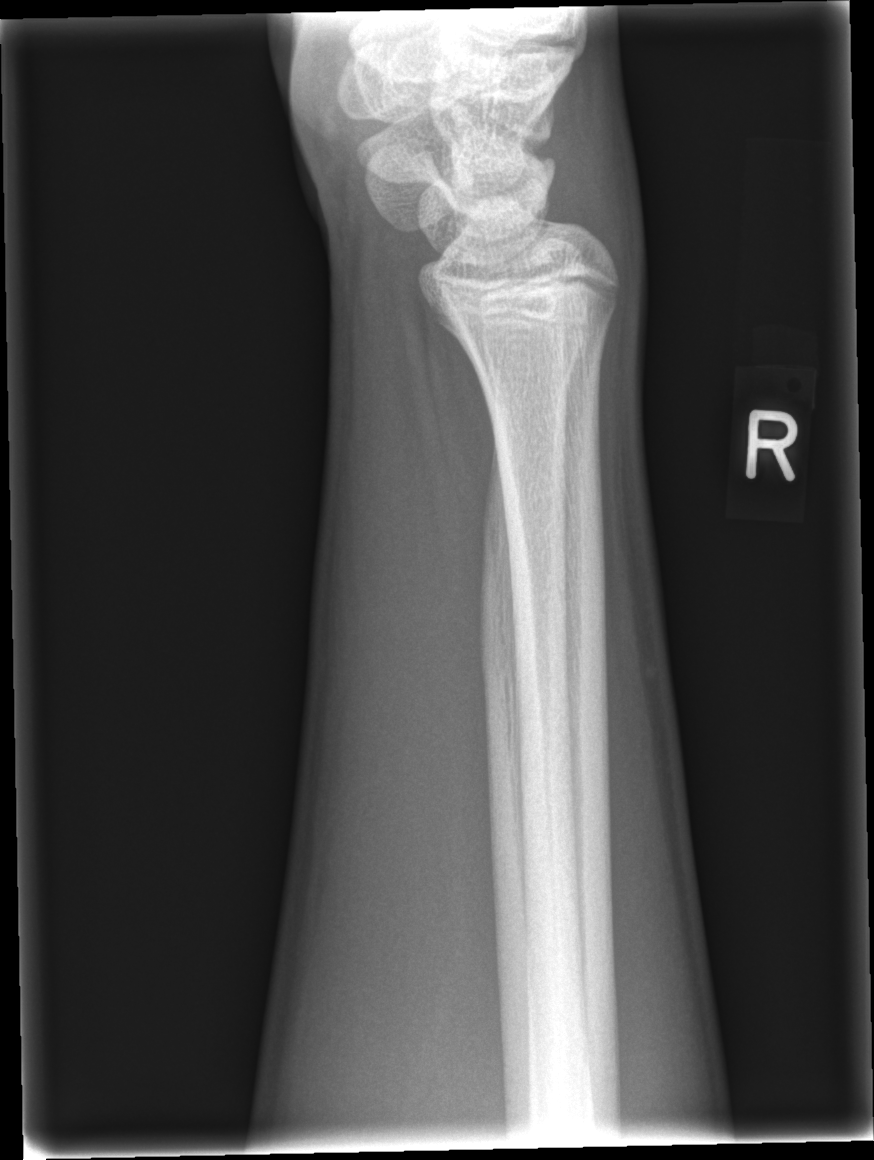
Rt plain radiograph of the wrist; lat projection; Siemens; image 125.9 mm wide
No Fx annotated.